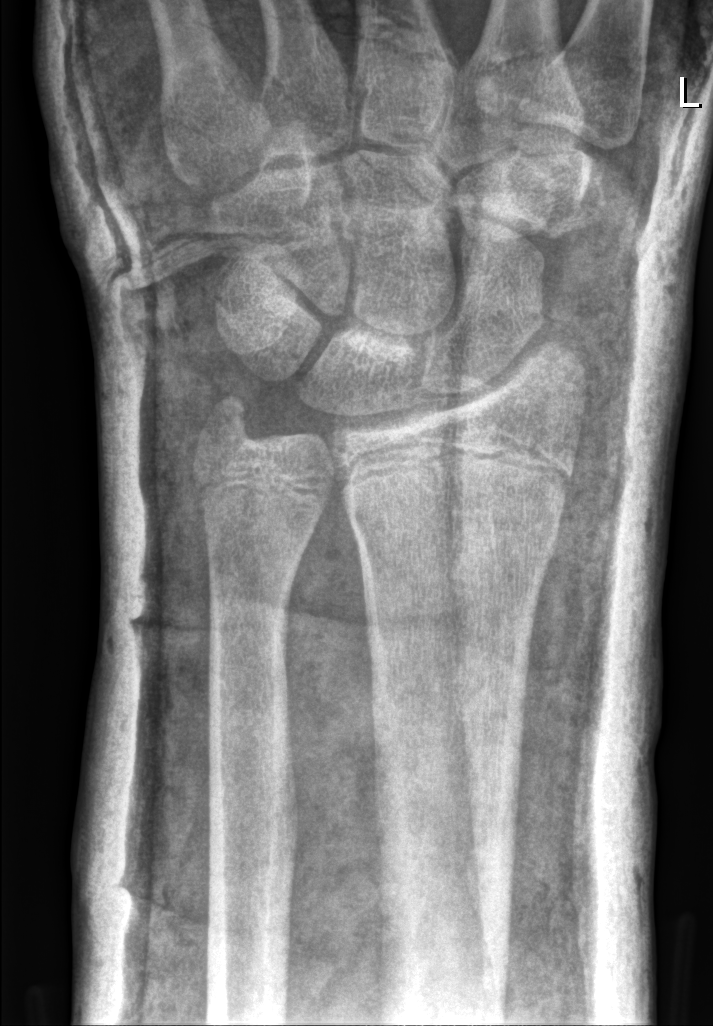 Frontal view, Lt plain radiograph of the wrist, pediatric patient (boy, age 15.8), follow-up, cast present —
Fracture = present but not clearly seen in this view
AO/OTA = 23r-M/3.1